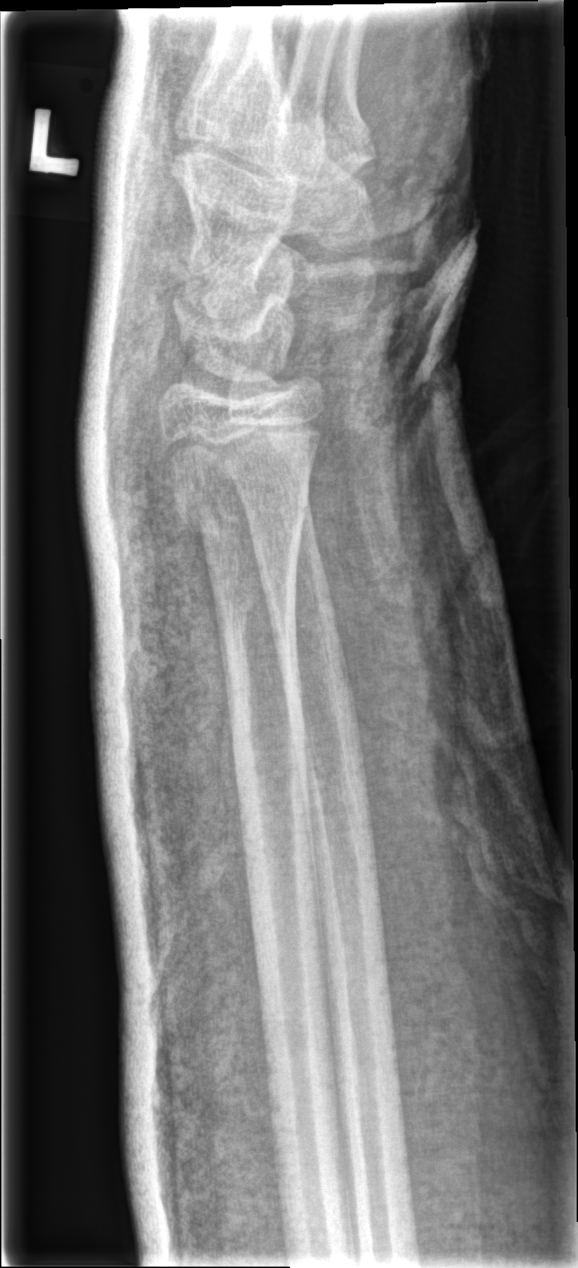 Lt wrist plain film · lat · 83.2 mm image width · image size 578x1268.
One fracture at <171,475>-<313,556>. AO/OTA classification: 23r-M/3.1; 23u-E/7.